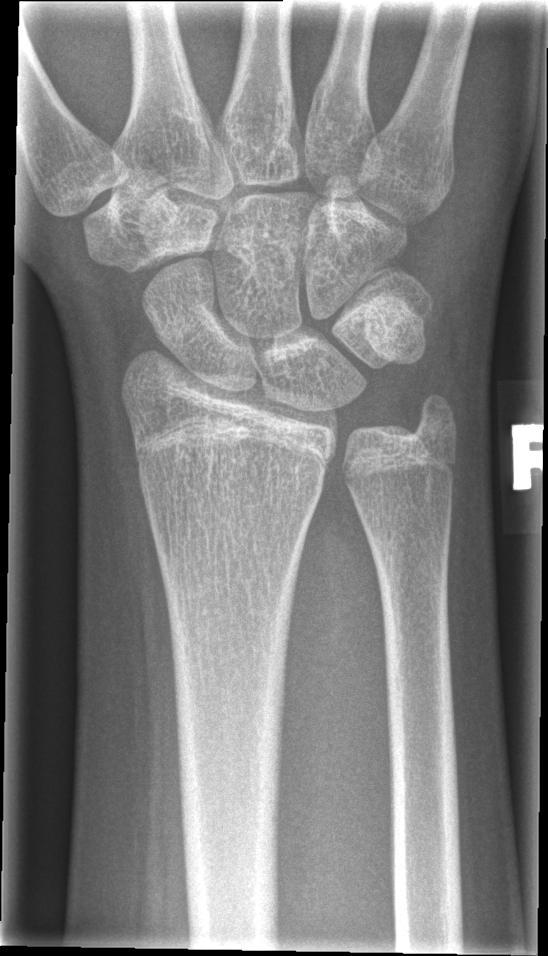

Right wrist X-ray | AP | pediatric patient (female, age 13.6) | initial study | 548 x 956 px.
• Fracture: none labeled.